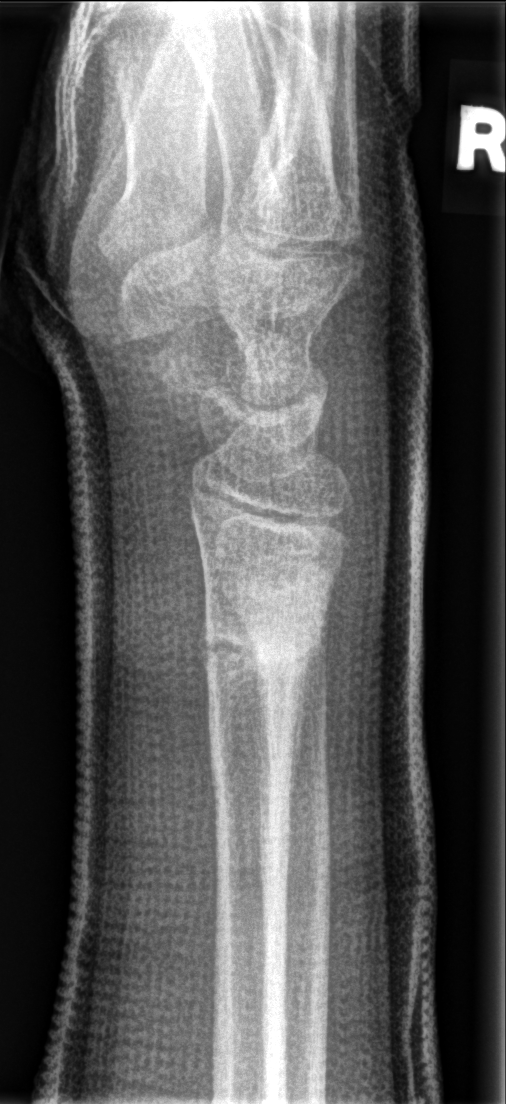
Right wrist plain film, lateral view, cast present:
• AO code 23-M/3.1.
• One fracture at bbox(197, 572, 337, 690).